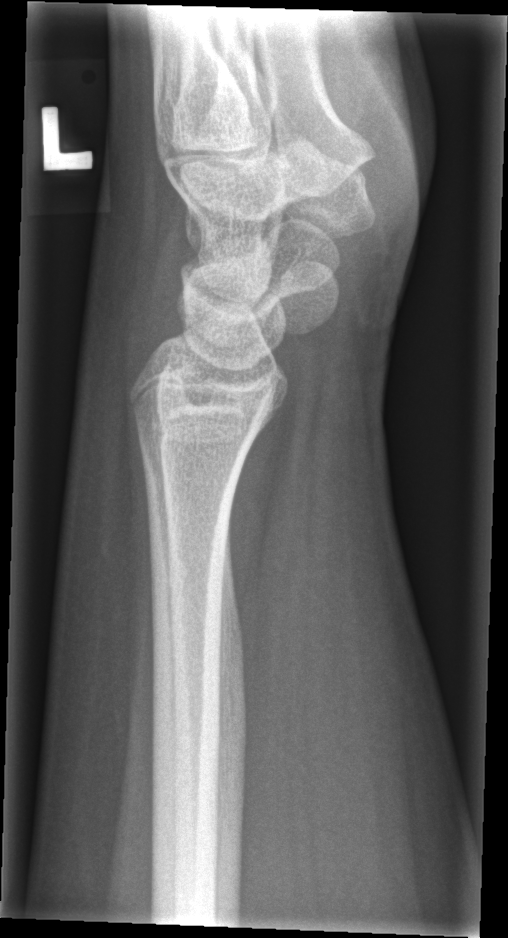

Lt wrist plain film | lateral | girl, 13.2 yo | detector: Siemens.
Q: Is there a fracture?
A: Fracture: none labeled